AP | L pediatric wrist radiograph | pediatric patient (male, age 17.6): 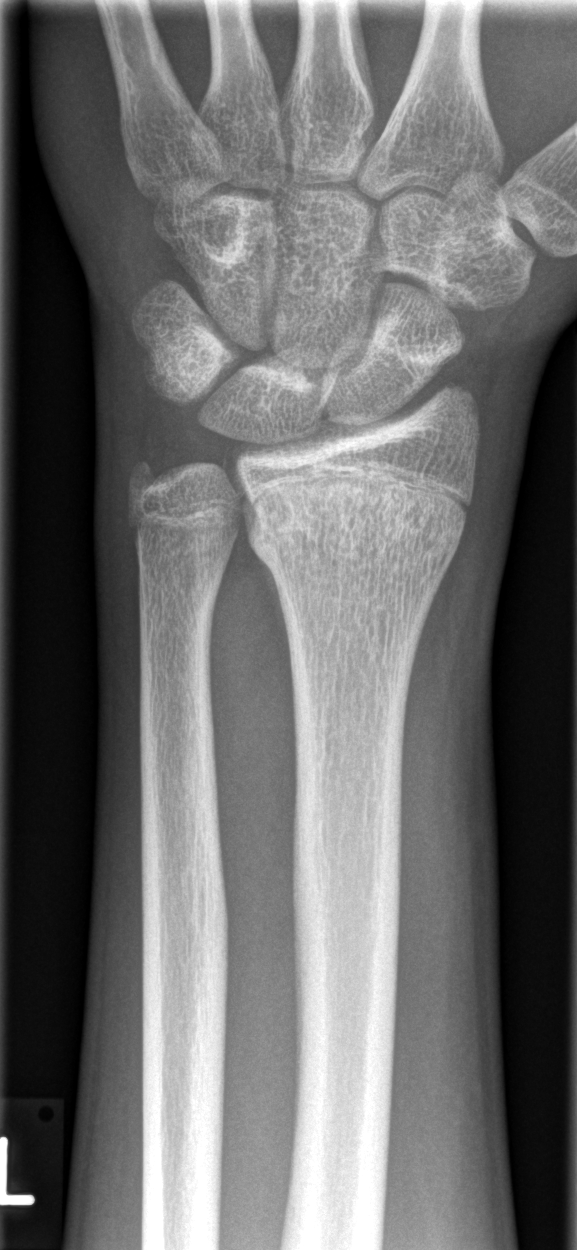
bone fracture = 1 @ [x1=249, y1=486, x2=468, y2=575]
osteopenia = present